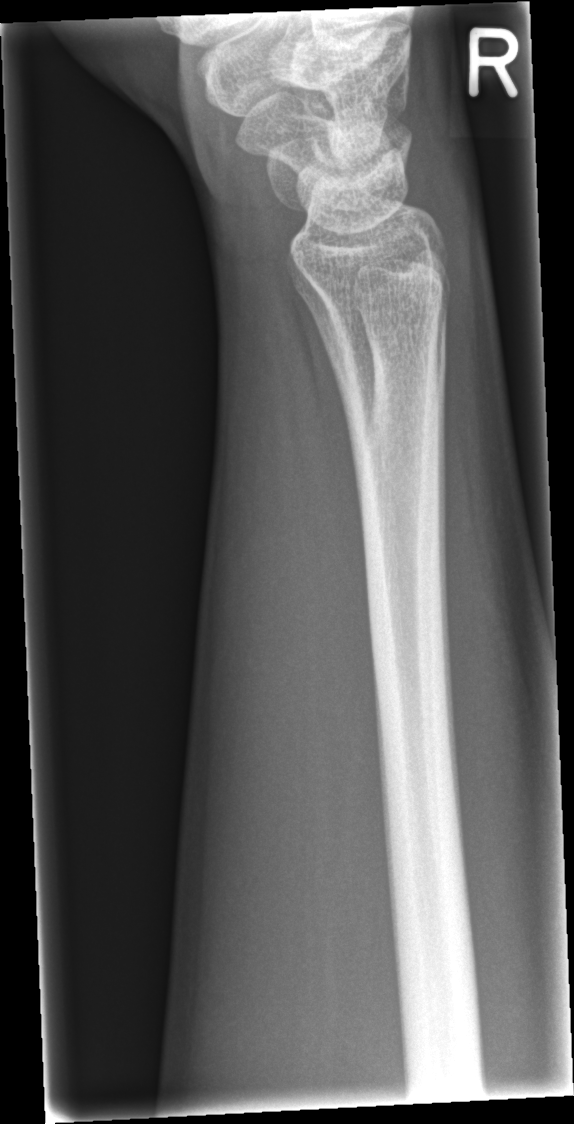
Rt wrist X-ray; lat; 17.9y F:
Fx: none.